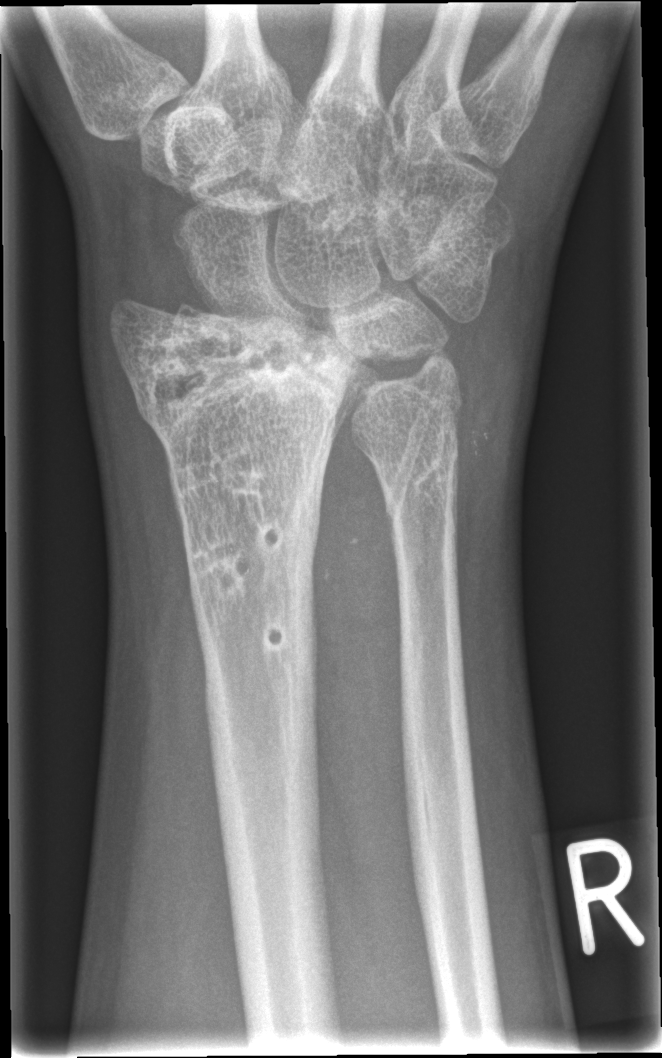
PA/AP projection | right pediatric wrist radiograph —
* No fracture annotation.
* Two bone variants at (left=109, top=297, right=349, bottom=655) (left=352, top=365, right=467, bottom=528).